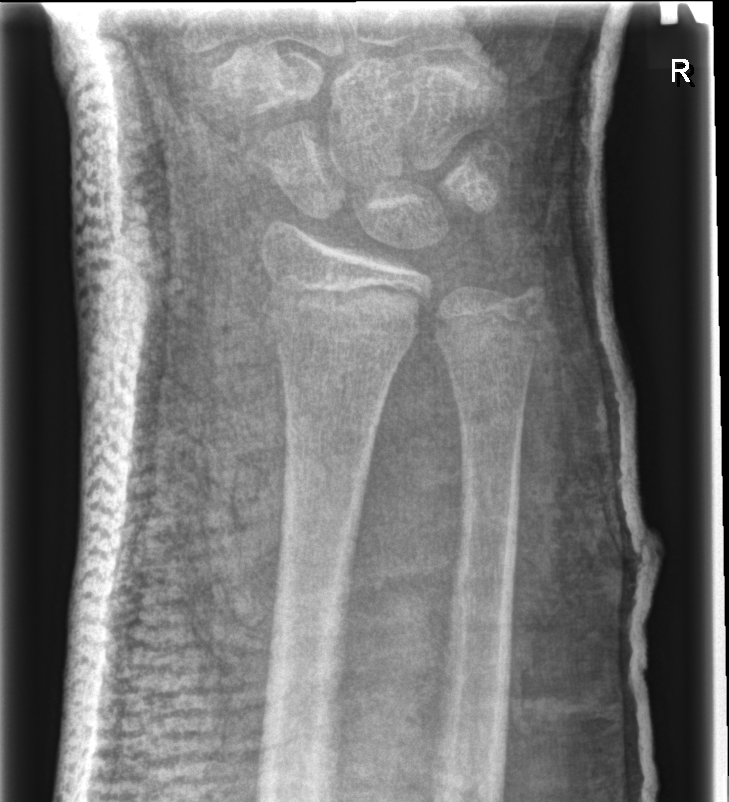
Rt wrist X-ray · AP projection · cast present · acquired on Siemens:
(boxes as x1,y1,x2,y2 (top-left / bottom-right, pixel units))
Fx = bbox(258, 286, 423, 365)